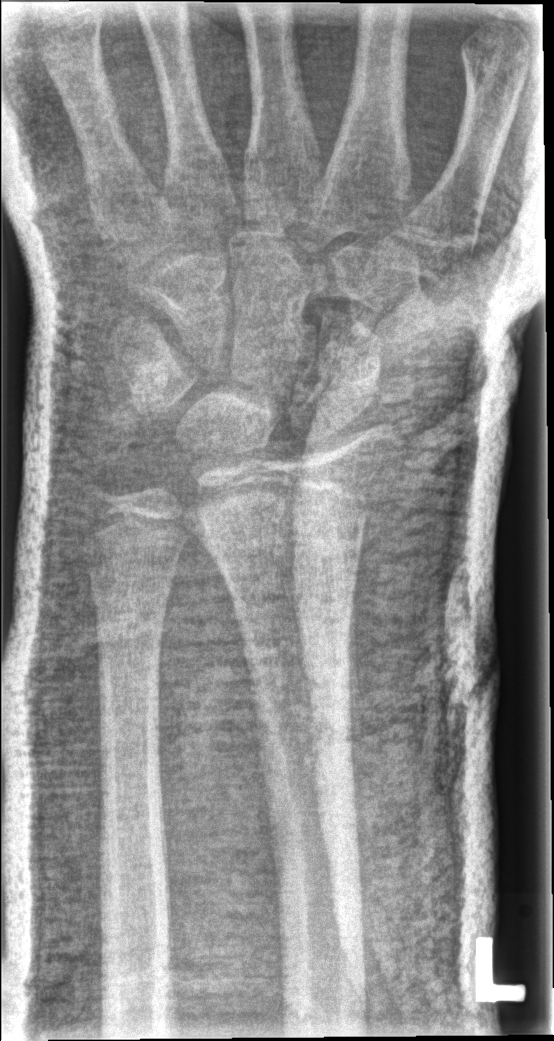

AP; left wrist XR; pediatric patient (boy, age 11.8); follow-up; in cast; 554 by 1041 pixels —
(pixel coordinates, top-left origin, xyxy)
AO code = 23r-E/2.1
Bone fracture = 1 @ 180,465,382,560